AP view, Lt plain radiograph of the wrist, acquired on Siemens.
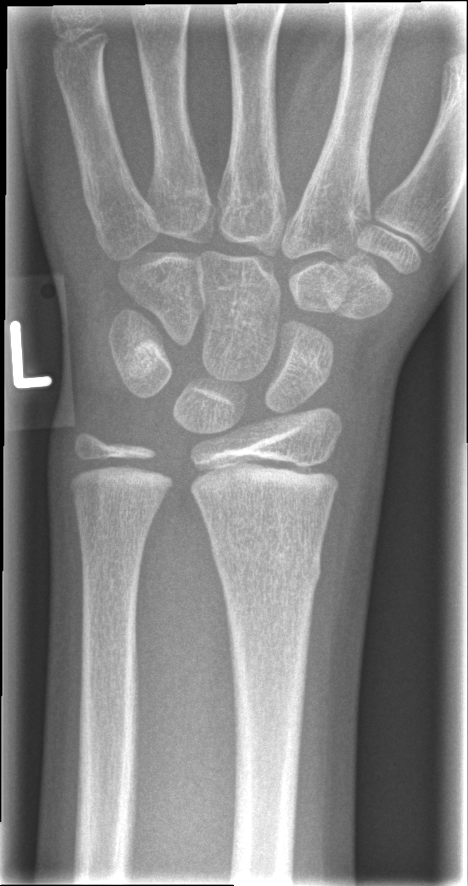

AO code 23r-M/2.1. Fx — 210,539,326,597.